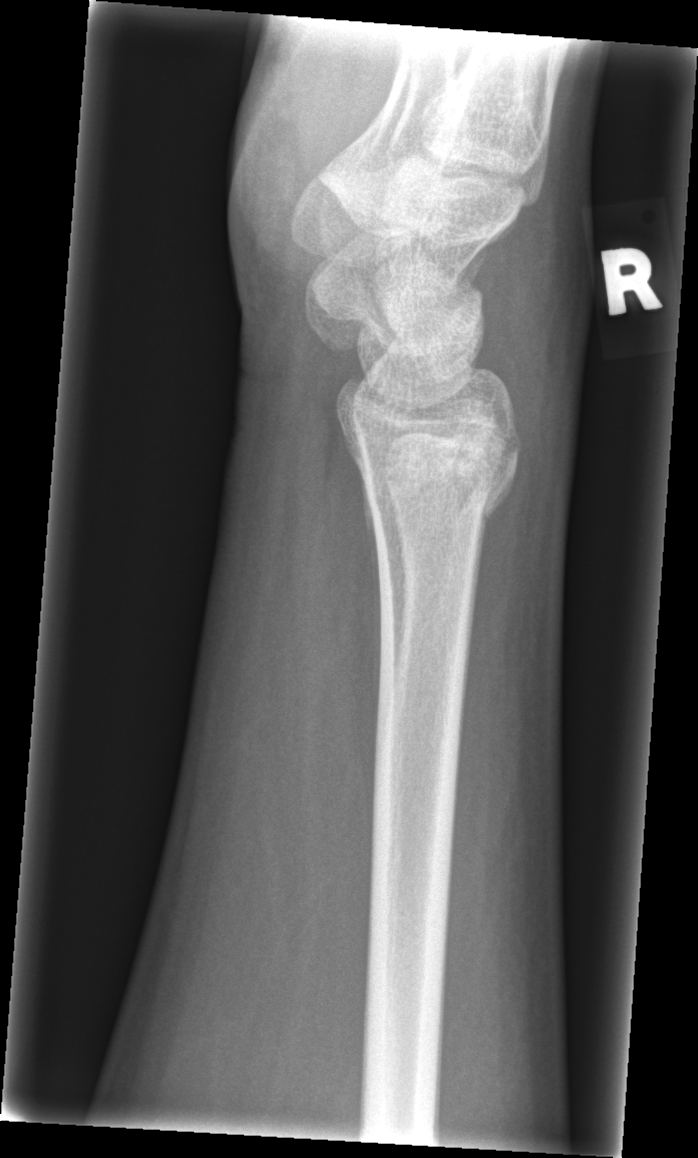 Rt wrist XR, lateral view.
Fx: bbox(344, 409, 524, 530). Soft-tissue finding: bbox(460, 143, 596, 498).